L plain radiograph of the wrist | PA | in cast: 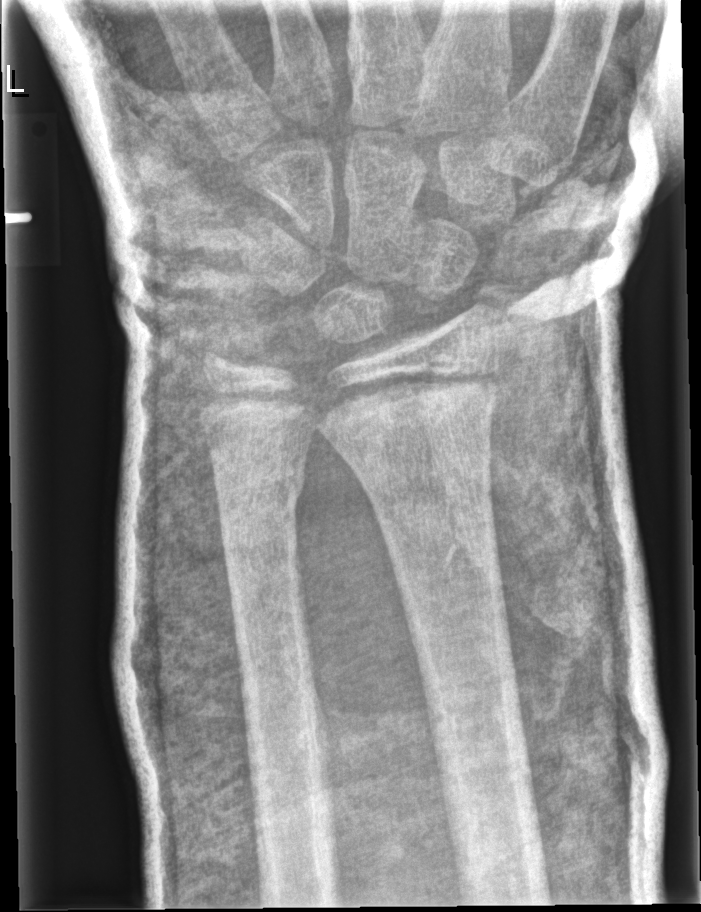 Boxes as x1,y1,x2,y2 (top-left / bottom-right, pixel units).
Bone fracture: [212, 463, 306, 530].
AO/OTA classification: 23r-E/2.1; 23u-M/2.1.